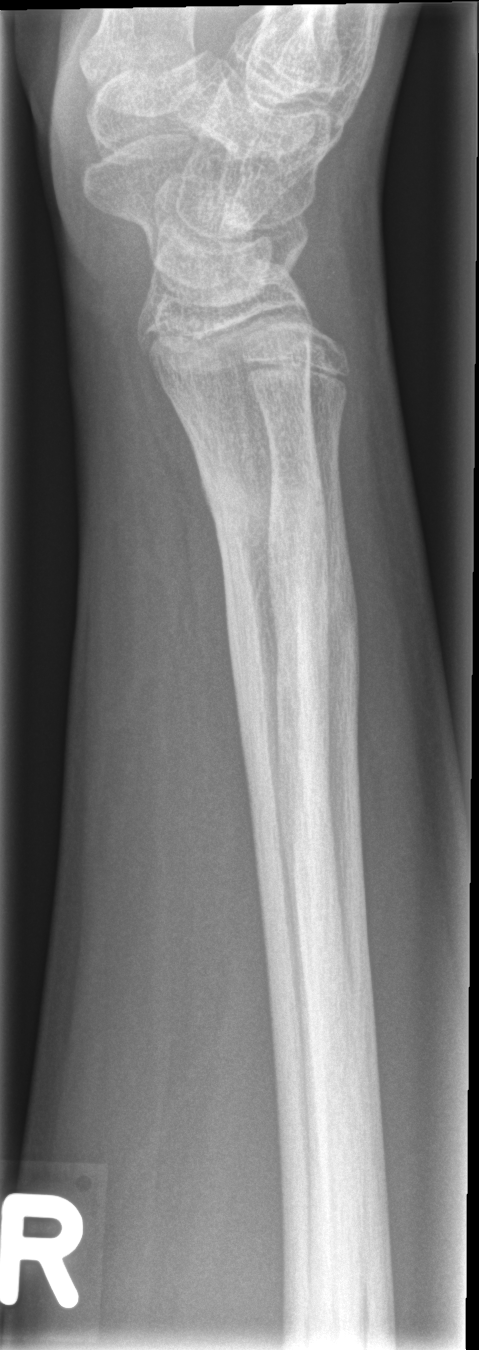 R wrist X-ray | lateral view | Siemens | image 69.0 mm wide —
Findings: Fracture classified AO/OTA 23r-M/3.1; 22u-D/4.1; 23u-E/7. Osteopenic. Fx identified at 198 457 344 653.